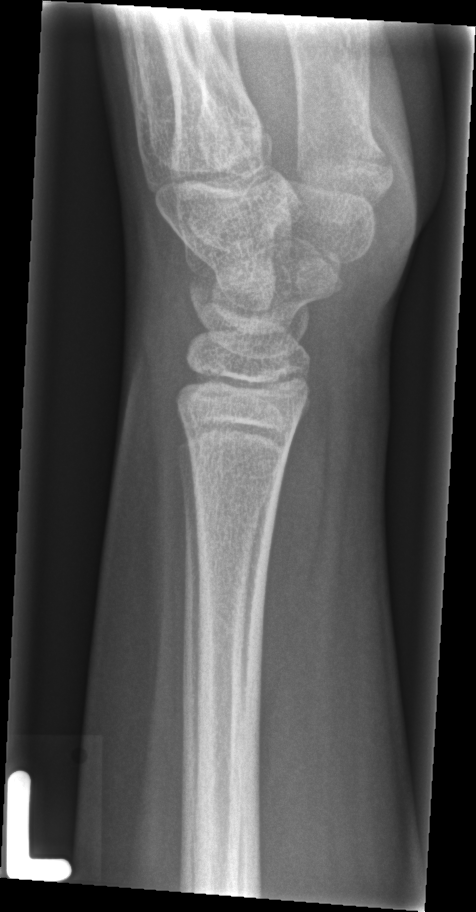

Lateral, Lt pediatric wrist radiograph, girl, 11.2 yo, index exam, 476x912
{"fracture": "none labeled"}